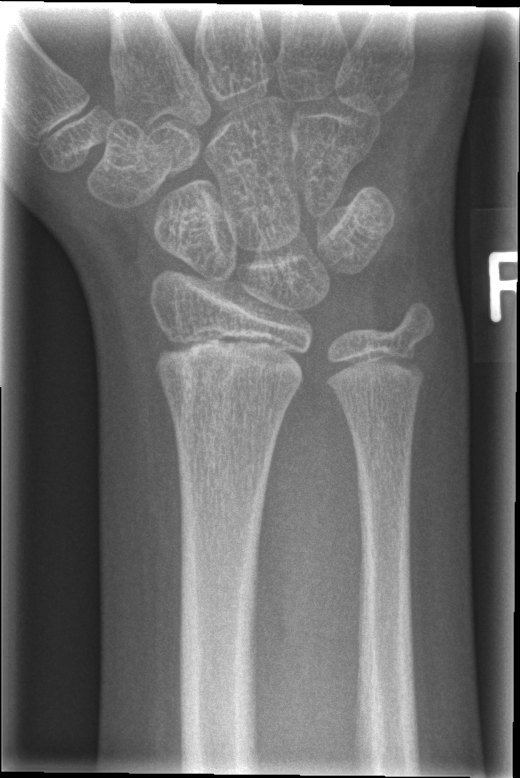
AP projection, right wrist radiograph, index exam, 520x778 —
Fx: none.